PA view; L wrist radiograph; initial study; 113.6 mm image width: 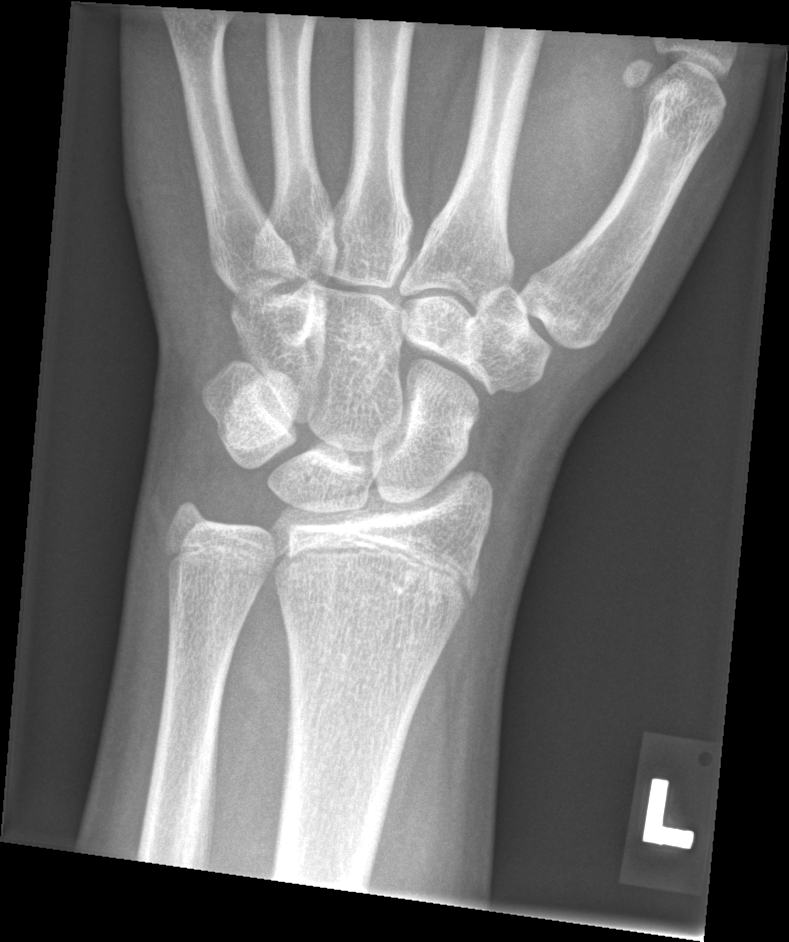

No fracture labeled.